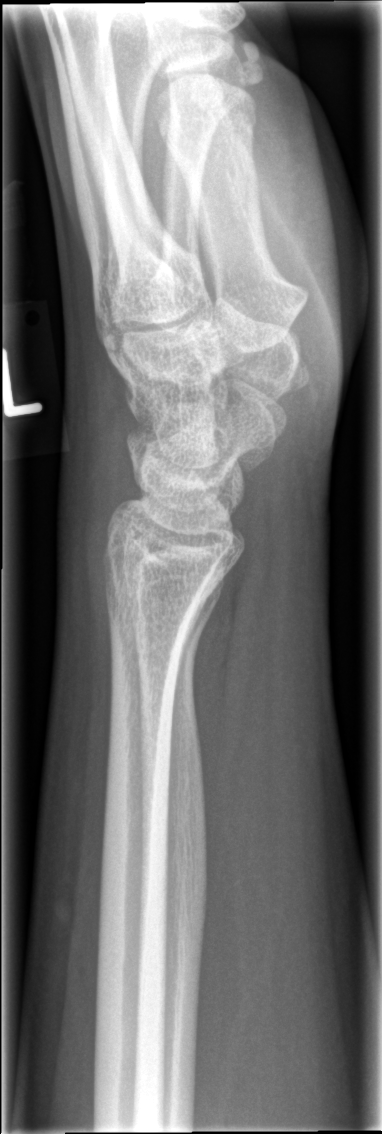
Lat view; left wrist plain film; 55.0 mm image width —
bone fracture = none labeled